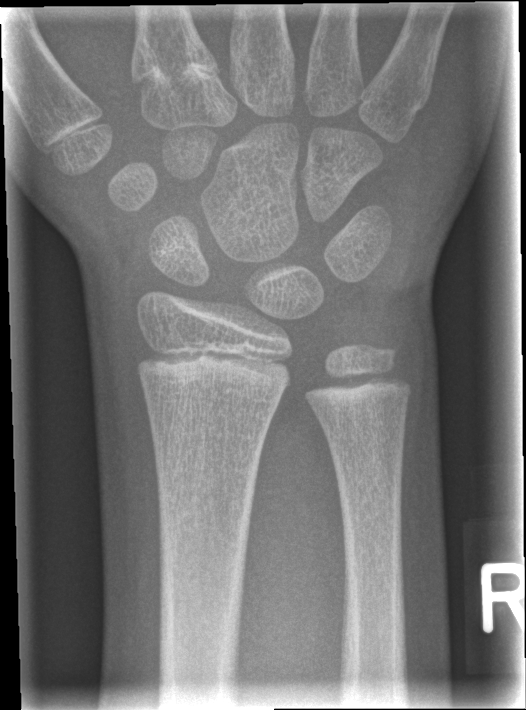 R wrist XR; posteroanterior; initial study —
FINDINGS — Fx: none.